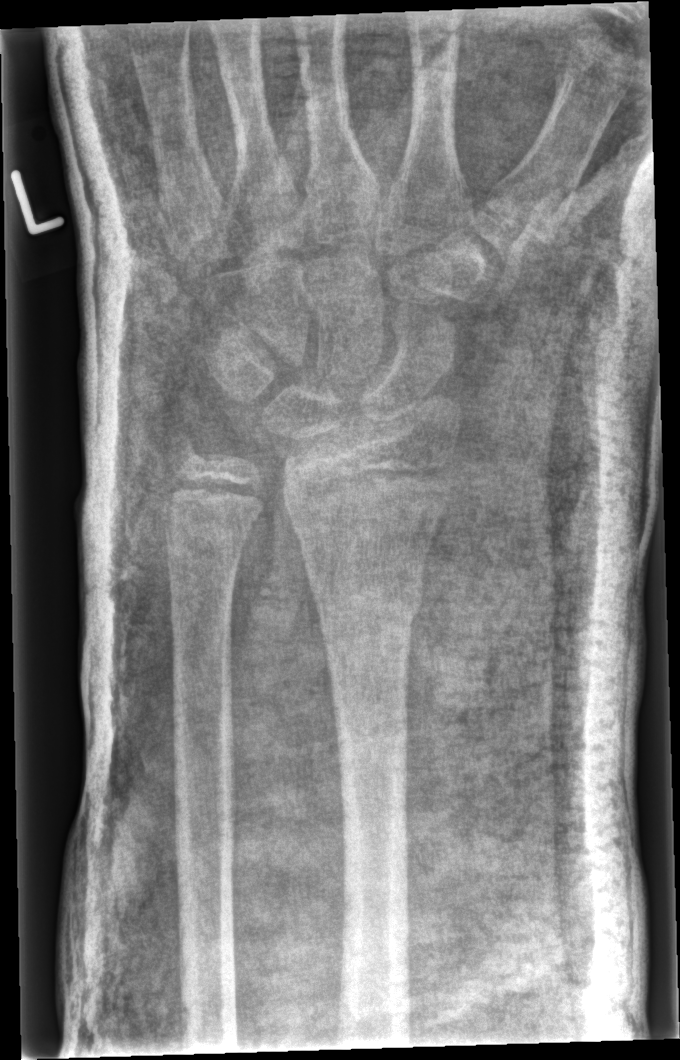
AP · Lt wrist radiograph · cast in situ · image width 97.9 mm —
fracture: 312 561 426 627